Lat view · Lt plain radiograph of the wrist.

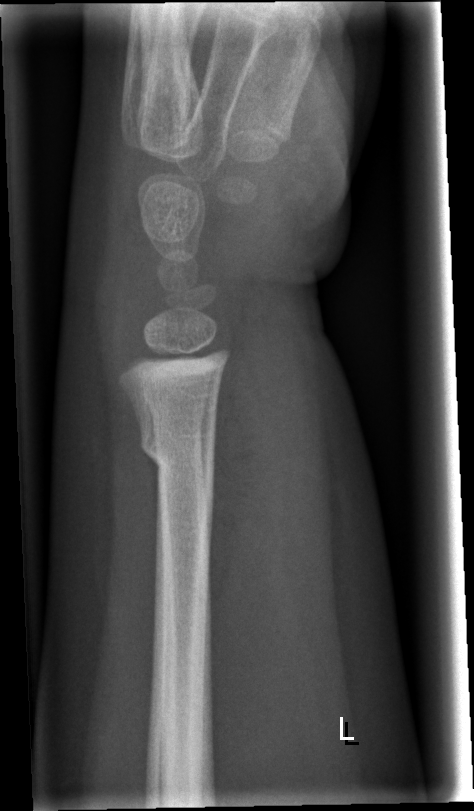
(coordinates are [x1, y1, x2, y2] in image pixels)
Pronator sign = 1 @ [x1=203, y1=348, x2=269, y2=644]
Fx = 1 @ [x1=138, y1=423, x2=218, y2=490]